Right plain radiograph of the wrist; lat projection; male, 11.1 yo: 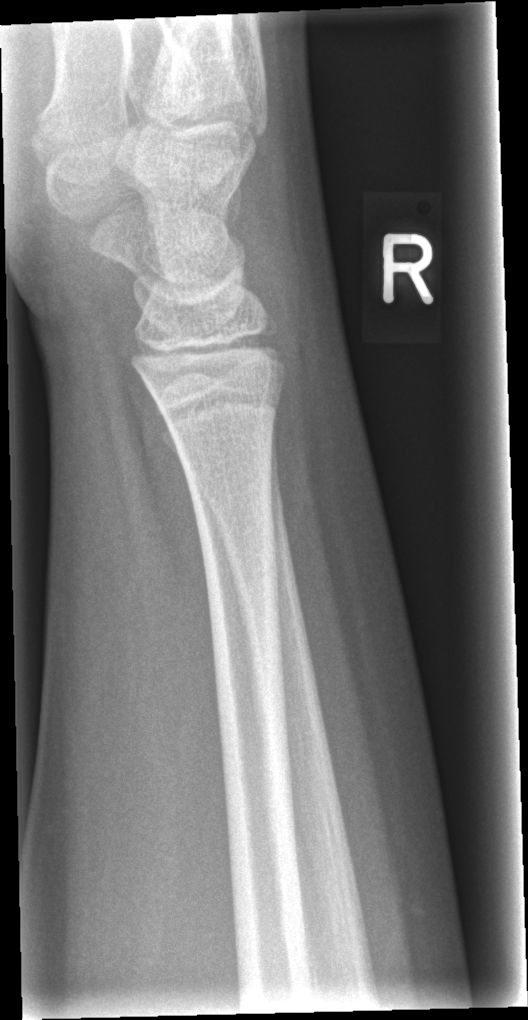

{"_coords": "boxes as x1,y1,x2,y2 (top-left / bottom-right, pixel units)", "ao": "23r-M/2.1", "fracture": "bbox(148, 379, 291, 439)"}